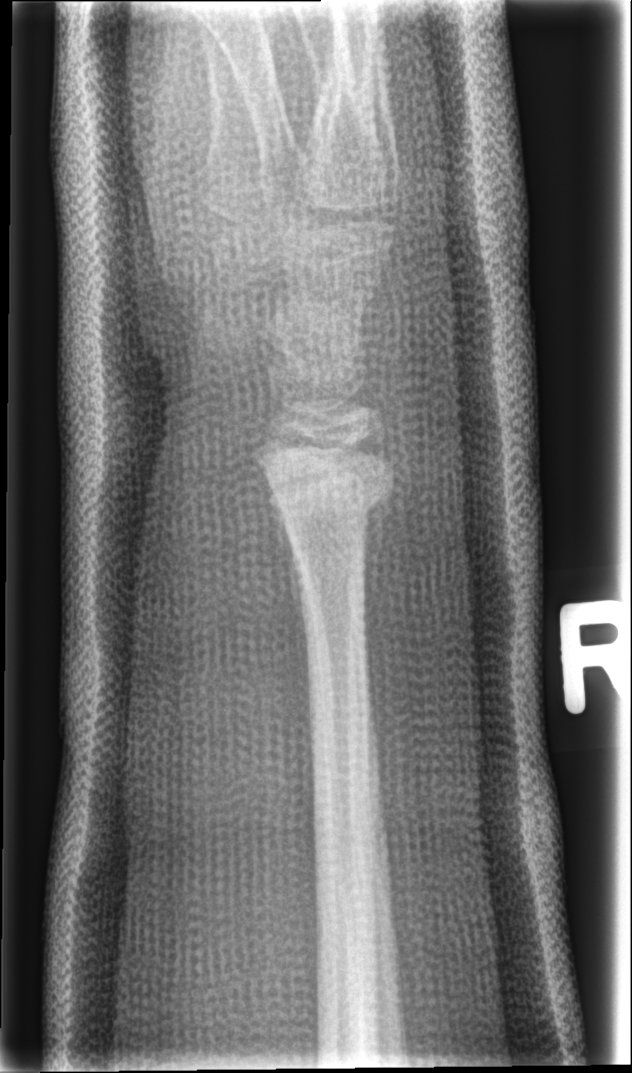

Rt wrist plain film; lat; subsequent exam:
Findings: One Fx at [258, 435, 398, 545]. Two periosteal thickening at [265, 474, 312, 668], [363, 489, 391, 670]. Fracture classified AO/OTA 23r-M/3.1.